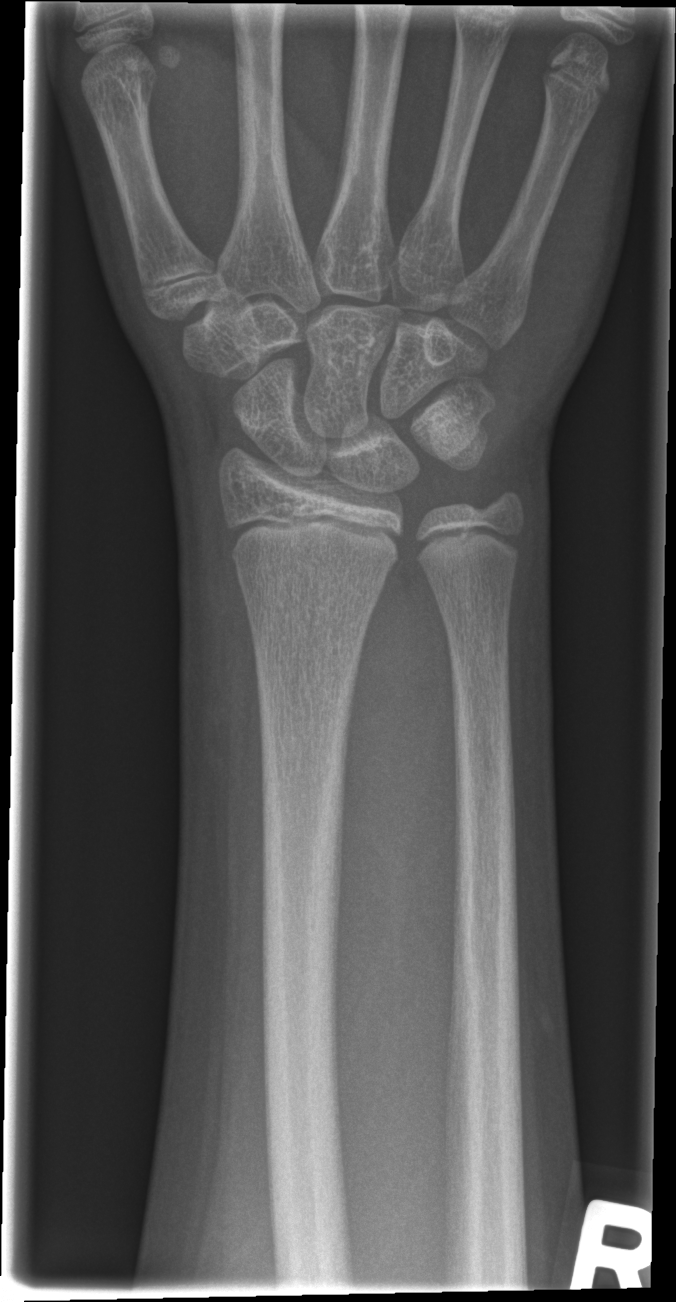 PA/AP, R wrist X-ray, female, 11.7 yo.
FINDINGS: (coordinates are [x1, y1, x2, y2] in image pixels) Fracture — [234, 553, 390, 621]. Fracture classified AO/OTA 23r-M/2.1.